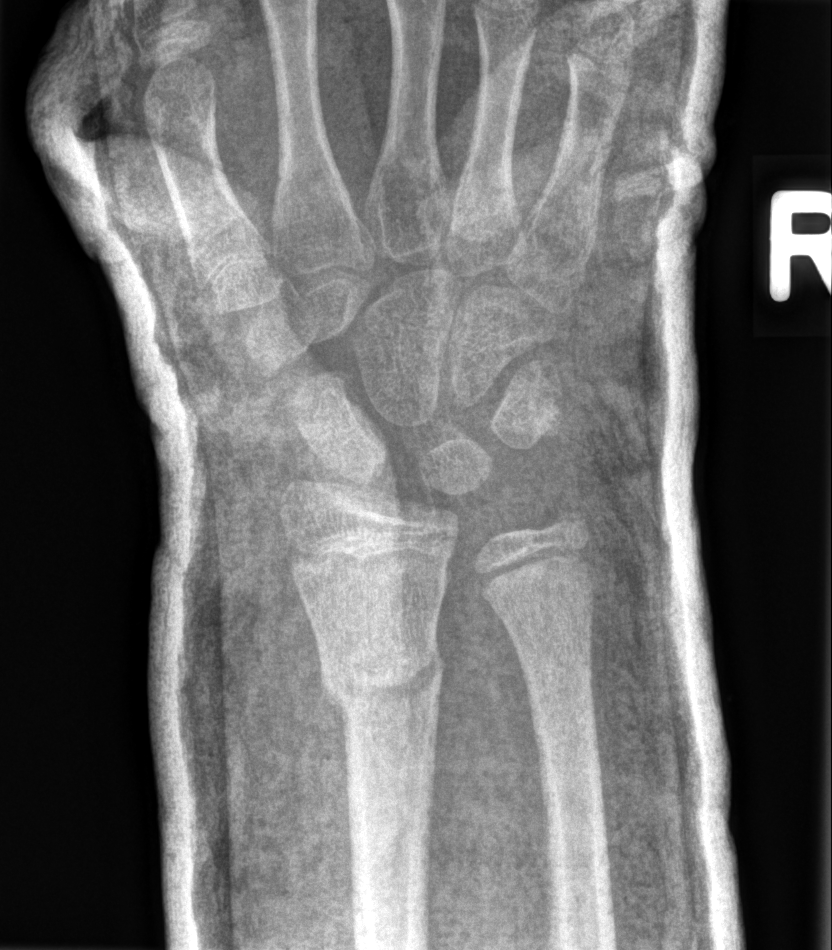 Rt wrist radiograph; posteroanterior projection; cast present; acquired on Siemens; image size 832x950
* Bone fracture identified at 317 626 446 722.
* AO/OTA classification: 23r-M/3.1; 23u-E/7.